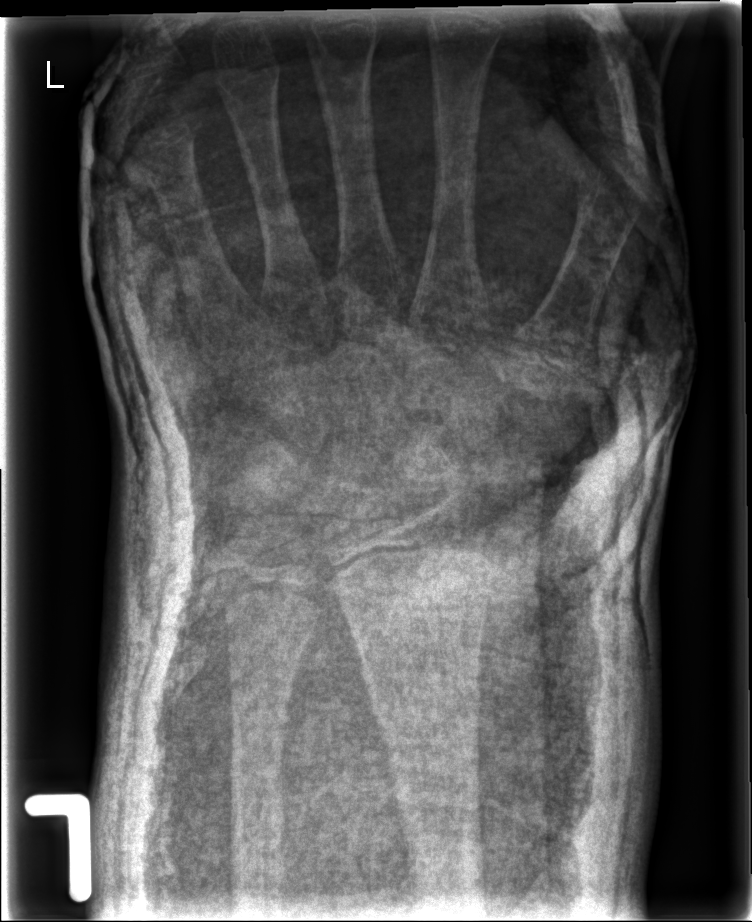 PA · L wrist XR · follow-up study · cast in situ —
Boxes as x1,y1,x2,y2 (top-left / bottom-right, pixel units). Fracture: (left=369, top=662, right=487, bottom=744). AO code 23r-M/3.1.